Right pediatric wrist radiograph | lateral view | acquired on Siemens —

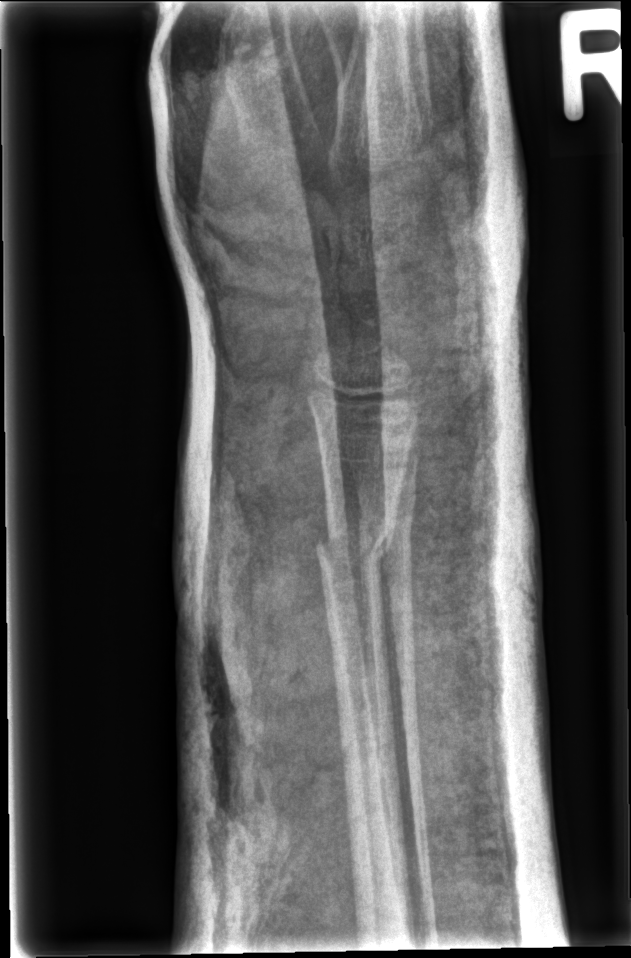
Fx = 2 @ [313, 523, 397, 577] [355, 506, 420, 548]